Left wrist plain film, AP view, pediatric patient (male, age 12.8), index exam, image 115.5 mm wide —
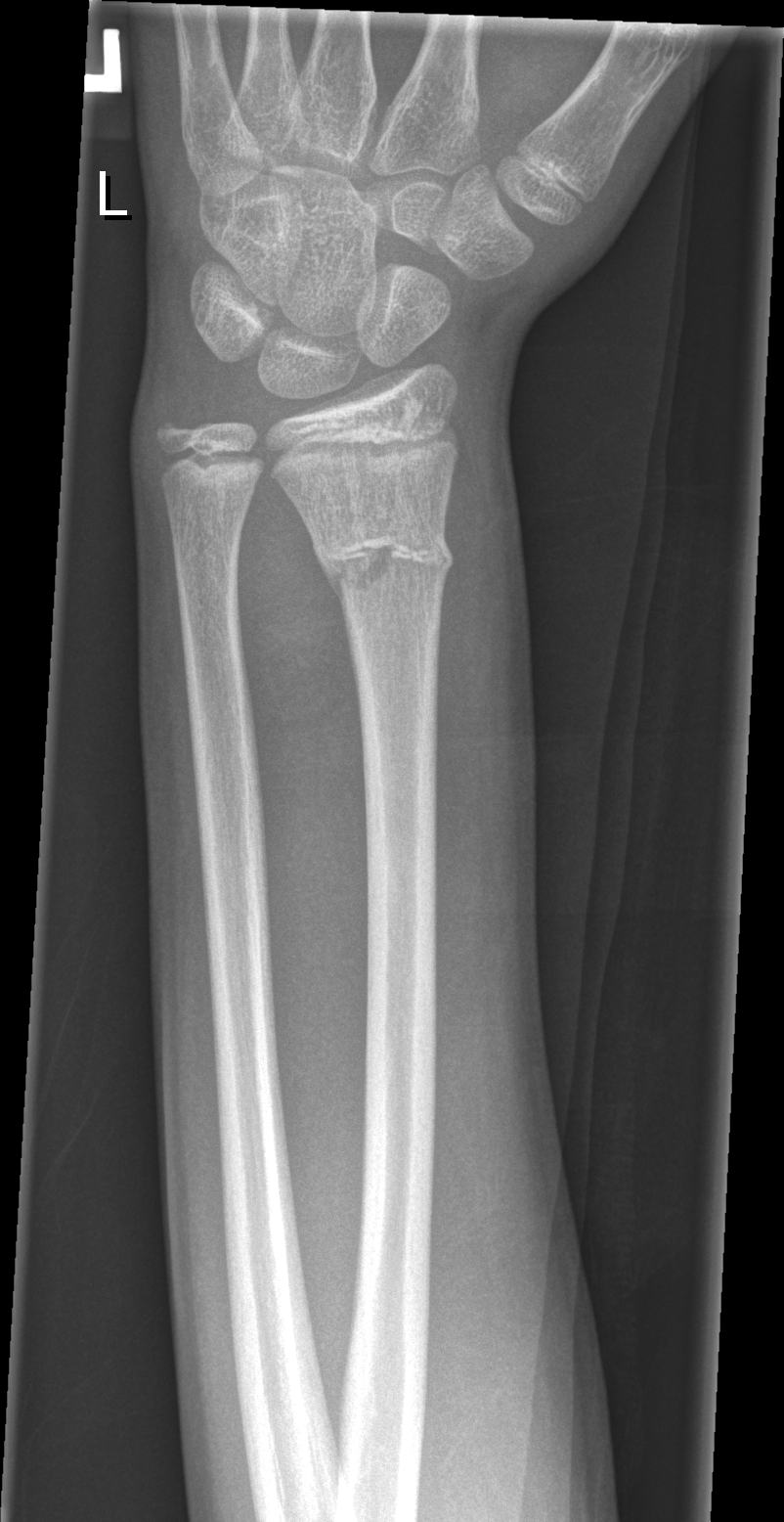
Fracture: 309 512 456 604; 143 405 201 463.
AO/OTA classification: 23r-M/3.1; 23u-E/7.